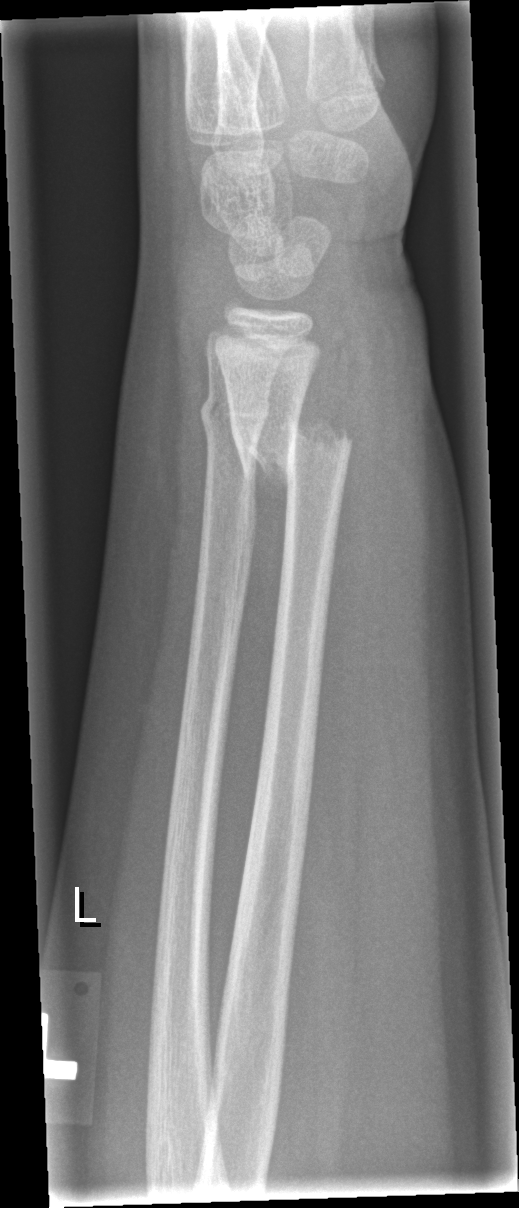

Left wrist X-ray, presentation radiograph, acquired on Siemens:
Coordinates are [x1, y1, x2, y2] in image pixels.
AO code 23r-M/3.1; 23u-M/2.1.
Fx: bbox(226, 403, 357, 486) bbox(199, 375, 275, 439).